R pediatric wrist radiograph | lateral

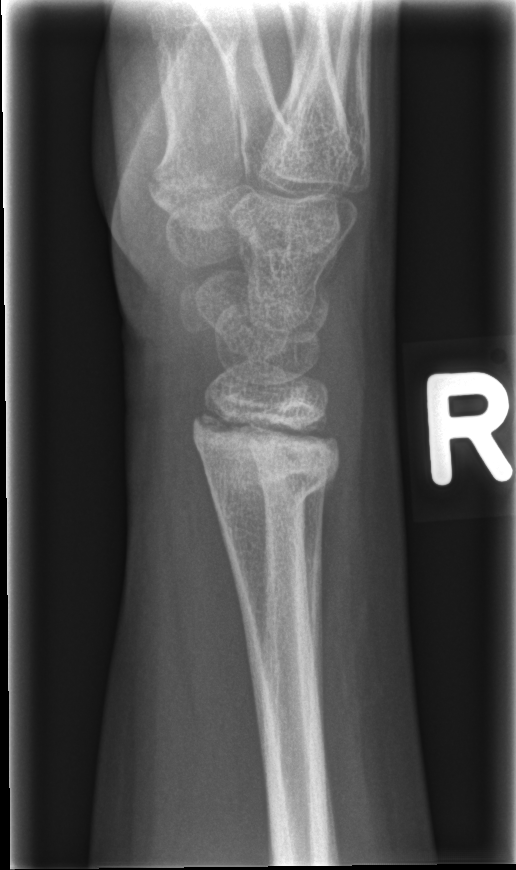 Boxes as x1,y1,x2,y2 (top-left / bottom-right, pixel units).
Bone fracture: bbox(200, 413, 340, 511).
Fracture classified AO/OTA 23r-E/2.1.
Osteopenic.